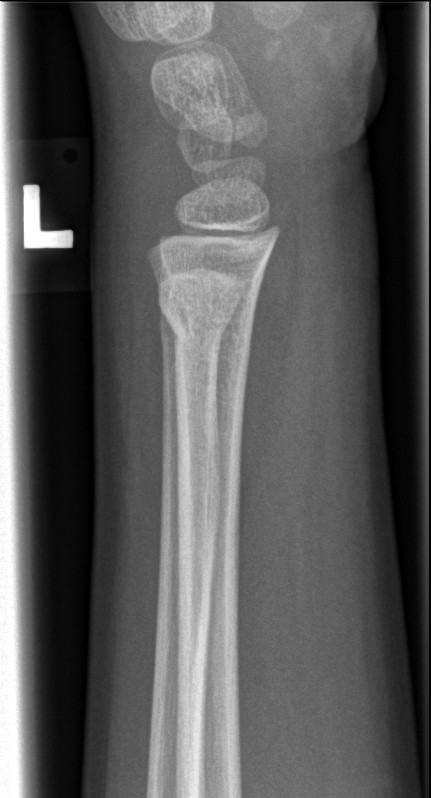
L wrist radiograph · lateral —
Boxes as x1,y1,x2,y2 (top-left / bottom-right, pixel units). Fx identified at bbox(151, 267, 260, 339); bbox(157, 293, 236, 353).